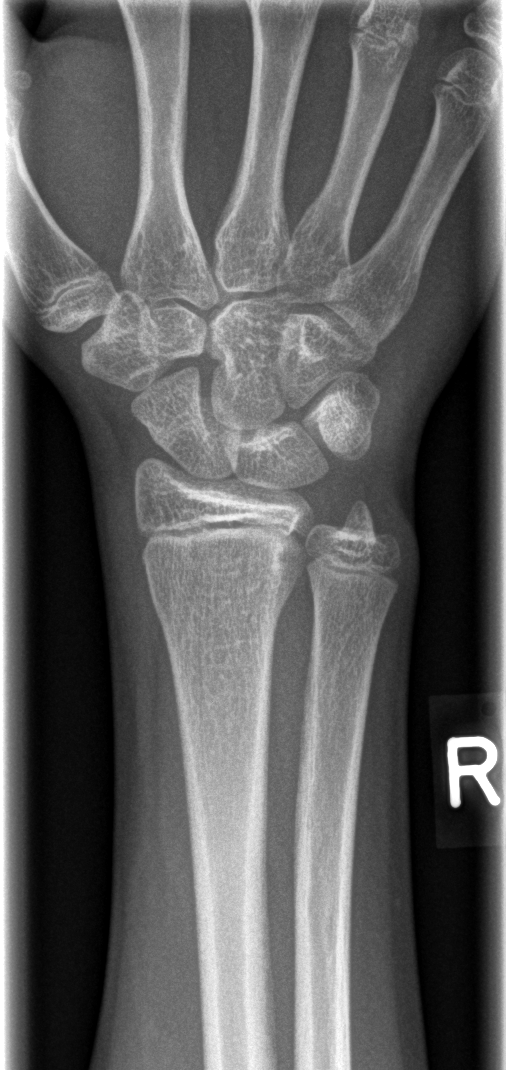 PA/AP · R pediatric wrist radiograph · index exam · findings marked uncertain by the reading radiologist
Q: Fracture present?
A: No fracture labeled